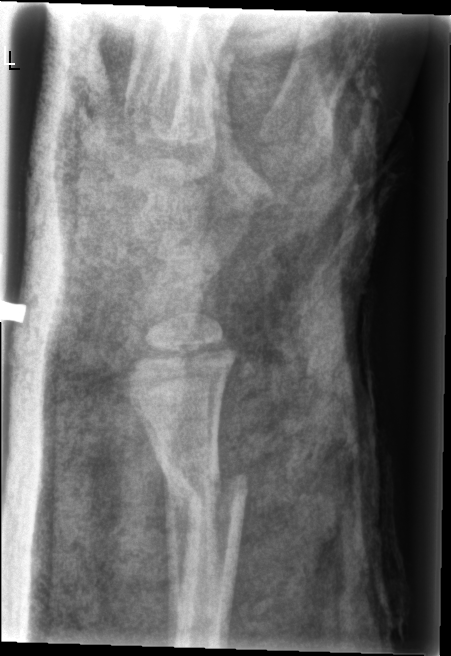 Lat view, L wrist radiograph, subsequent exam, cast present, Siemens
(pixel coordinates, top-left origin, xyxy)
Fracture: 1 @ [157, 449, 253, 522]